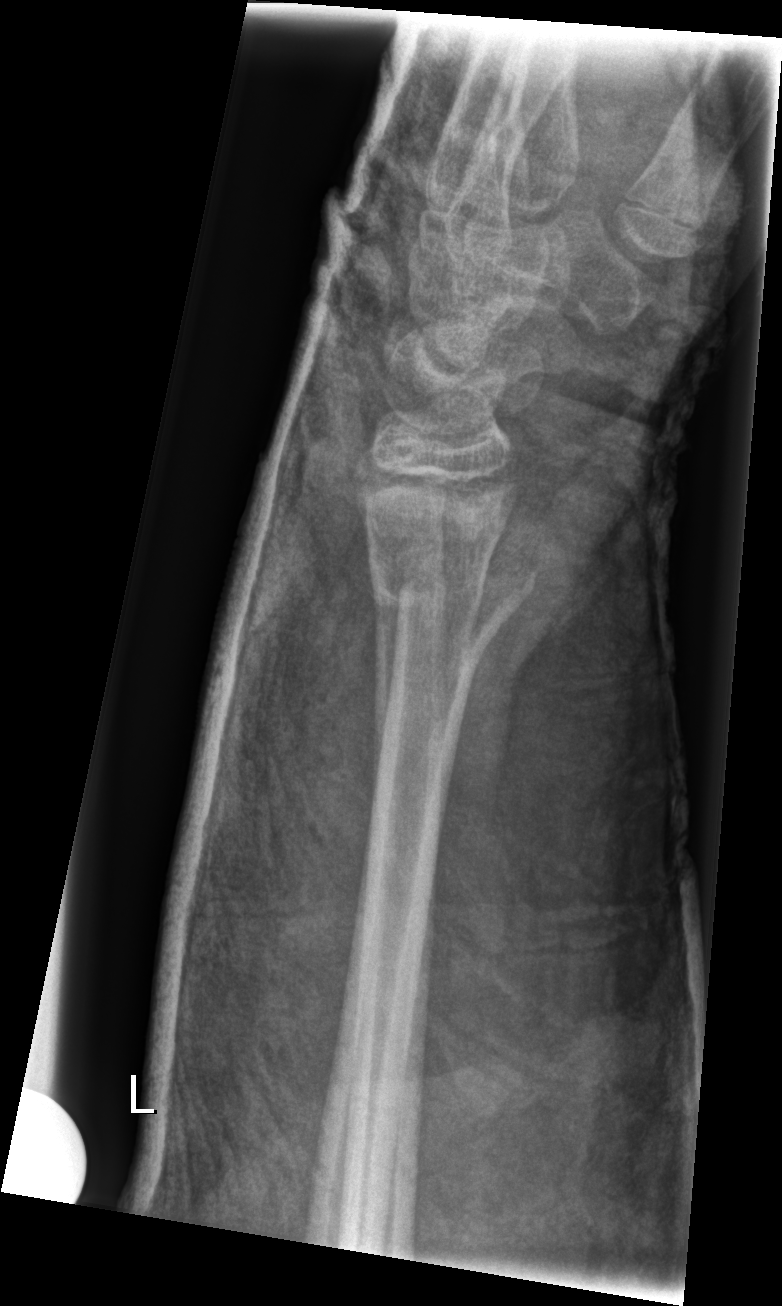

Left wrist plain film | age 11.3 y, male:
FINDINGS — (boxes as x1,y1,x2,y2 (top-left / bottom-right, pixel units)) Fracture classified AO/OTA 23r-M/3.1; 23u-M/2.1. Fracture: [x1=363, y1=529, x2=542, y2=630].